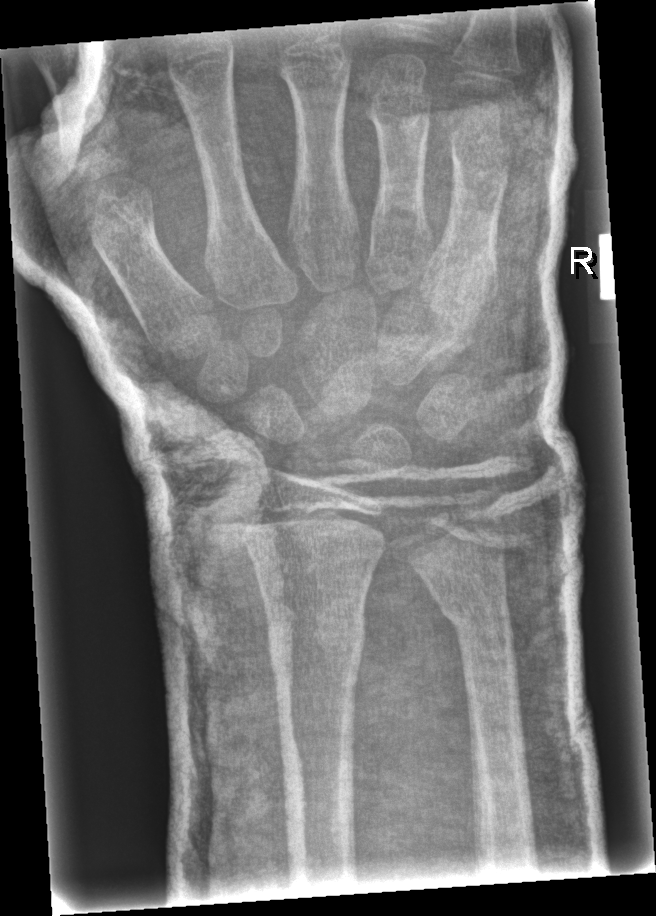
Right wrist X-ray | frontal view | follow-up study | in cast | 656 x 916 px —
* Pixel coordinates, top-left origin, xyxy.
* Fracture classified AO/OTA 23r-M/2.1.
* Fx identified at (left=265, top=613, right=369, bottom=676), (left=440, top=597, right=514, bottom=639).